L wrist XR · lat projection · age 14.3 y, female —

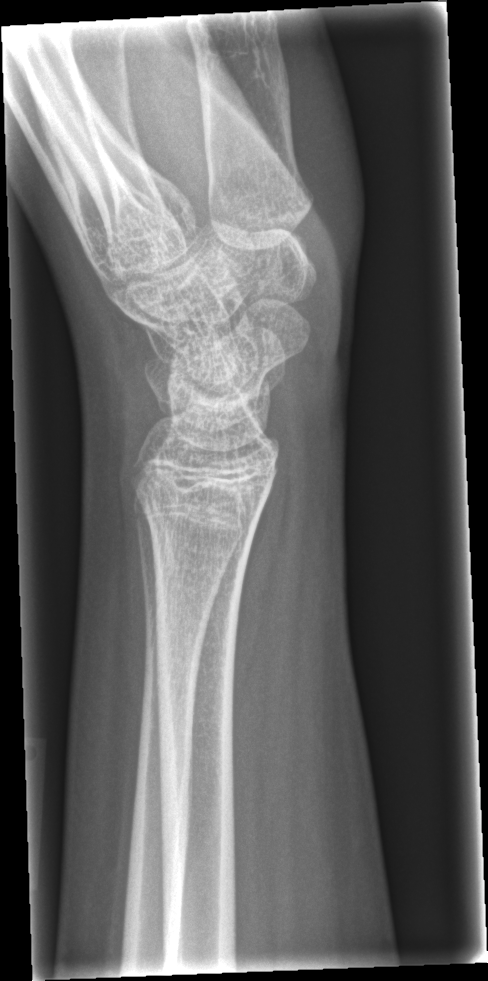
Findings: One bone fracture at (133, 481, 271, 563). AO/OTA classification: 23r-M/2.1.